Frontal projection, R wrist XR. 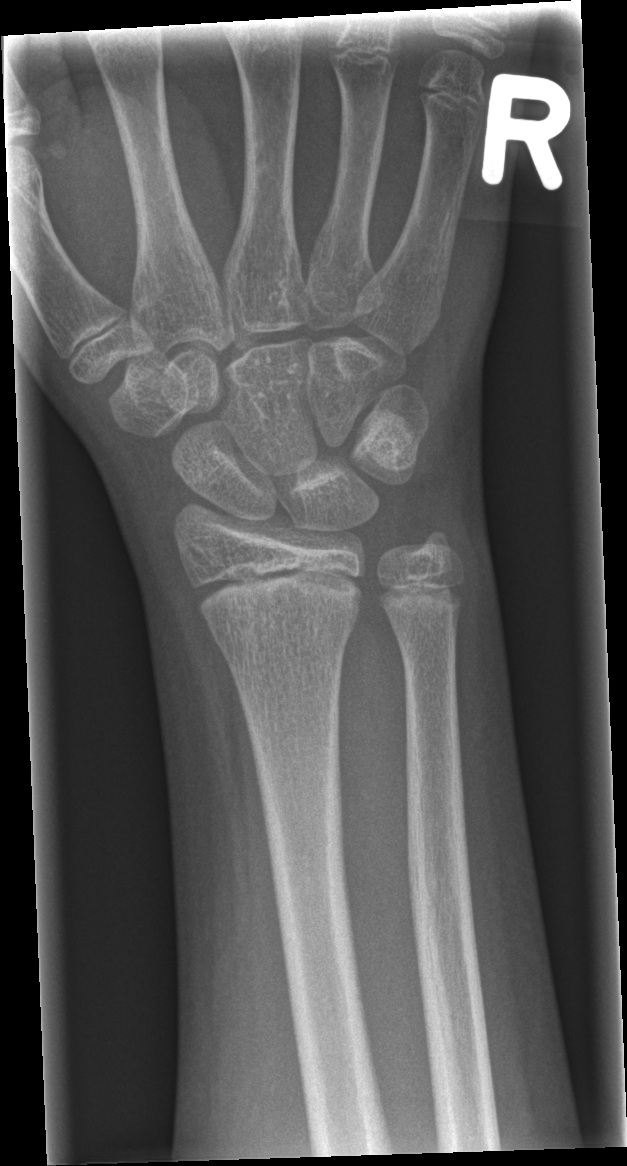
{
  "fracture": "present but not clearly seen in this view"
}